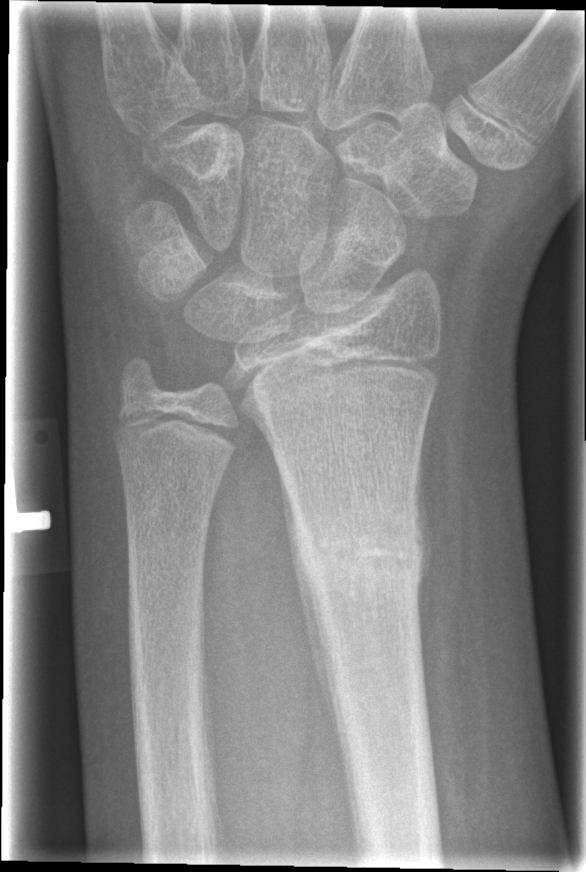 Frontal | left pediatric wrist radiograph | boy, 12.3 yo
AO code = 23r-M/2.1
Fx = bbox(290, 513, 430, 599)
Periosteal new bone = bbox(277, 460, 349, 786); bbox(413, 442, 434, 602)